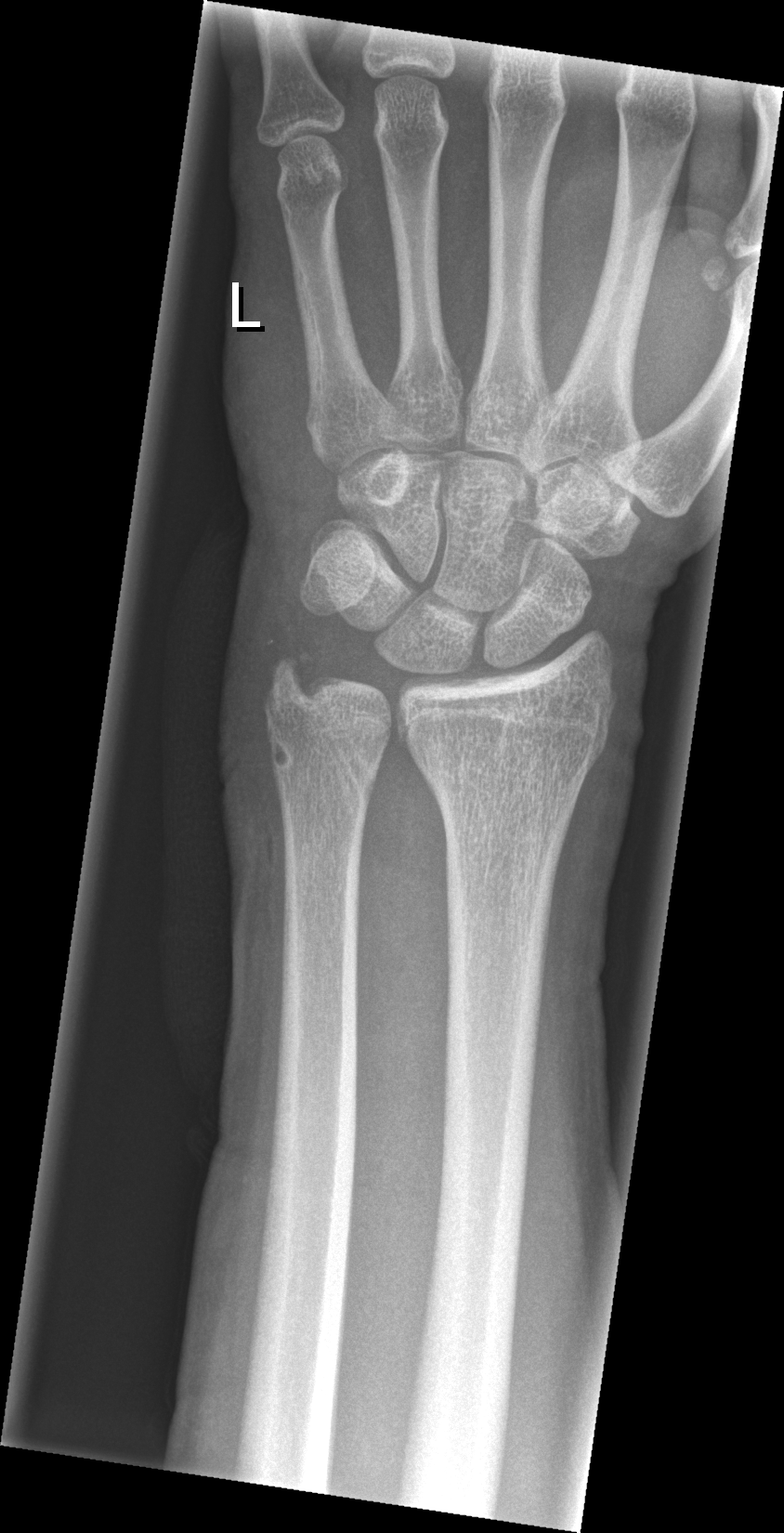
Left wrist radiograph; posteroanterior view; subsequent exam; acquired on Siemens
Bone variant identified at 308,727,375,823. Two Fx at 401,680,625,804 | 260,641,337,718.